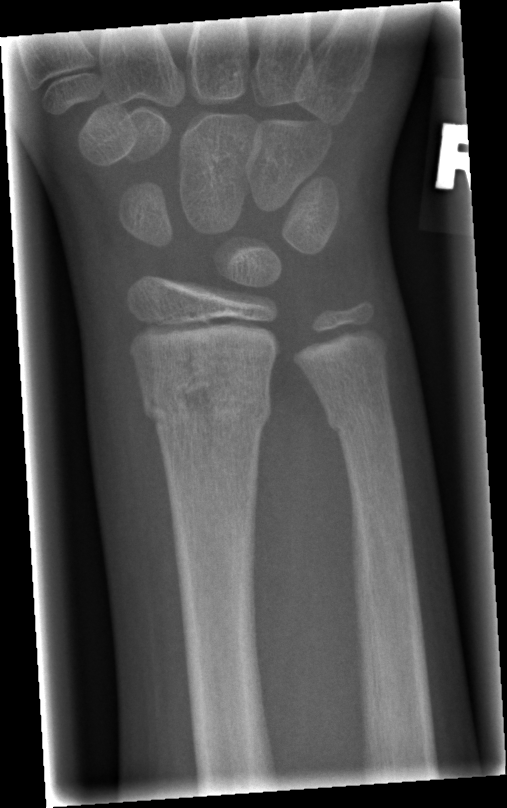
PA view | right wrist radiograph:
FINDINGS — Bone fractures — [139, 373, 275, 440]; [318, 393, 404, 449]. AO/OTA classification: 23-M/3.1.